Posteroanterior view | right wrist XR | pediatric patient (female, age 7) | 544x993:

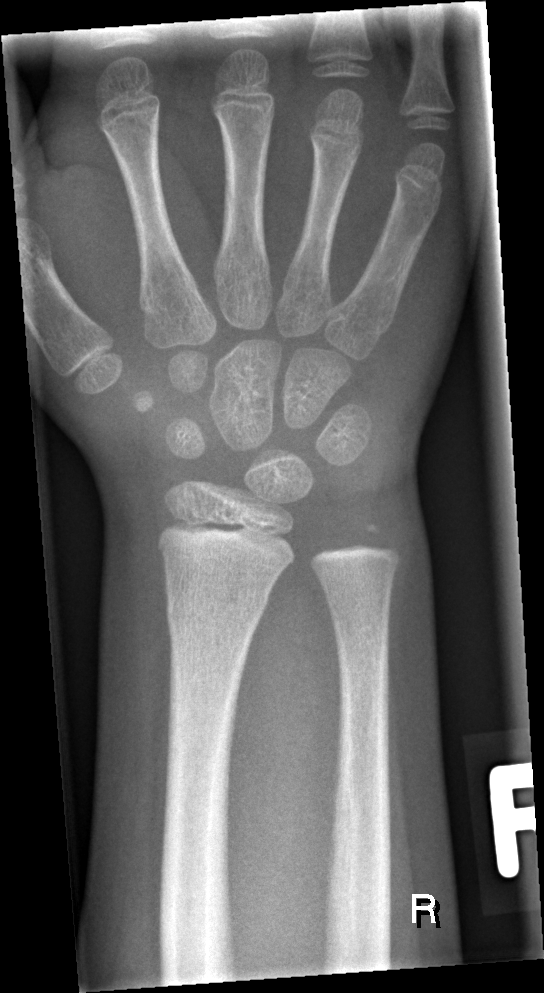

(boxes as x1,y1,x2,y2 (top-left / bottom-right, pixel units))
fracture = 1 @ bbox(162, 582, 275, 640)